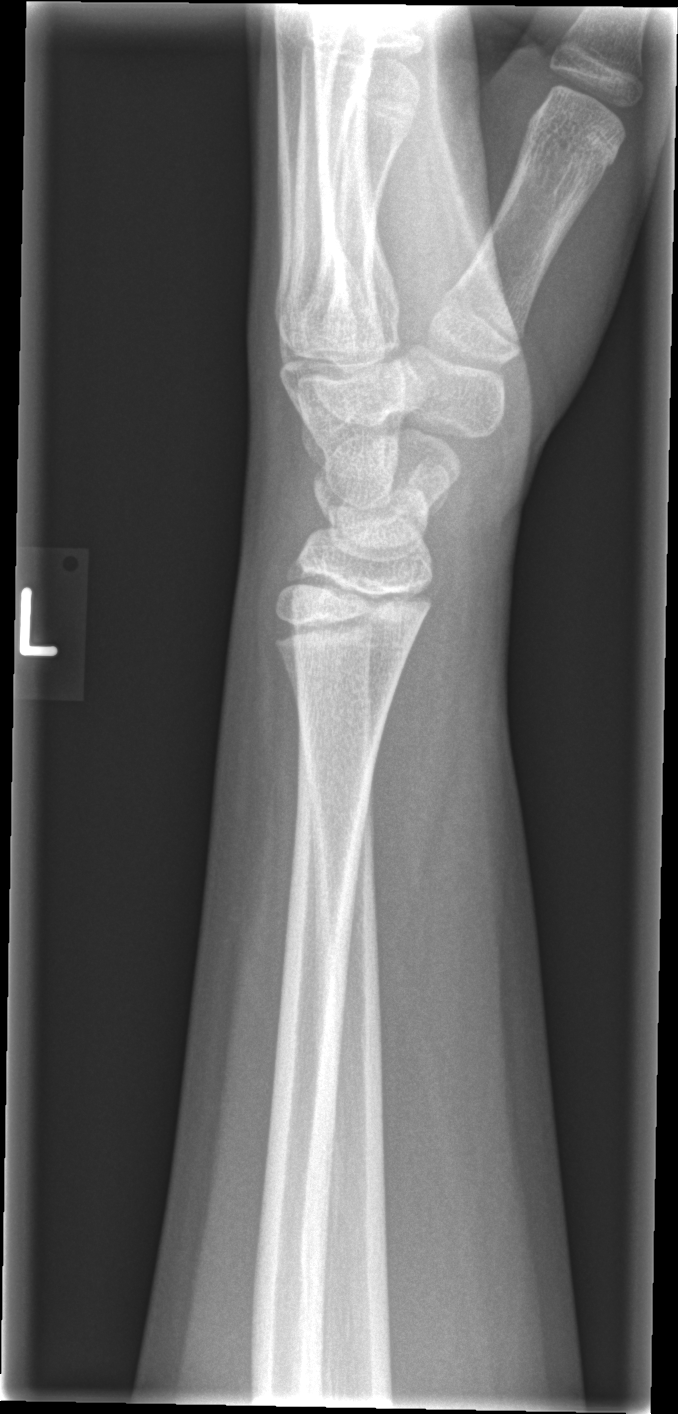
Lateral projection, left pediatric wrist radiograph —
{
  "fracture": "none labeled"
}